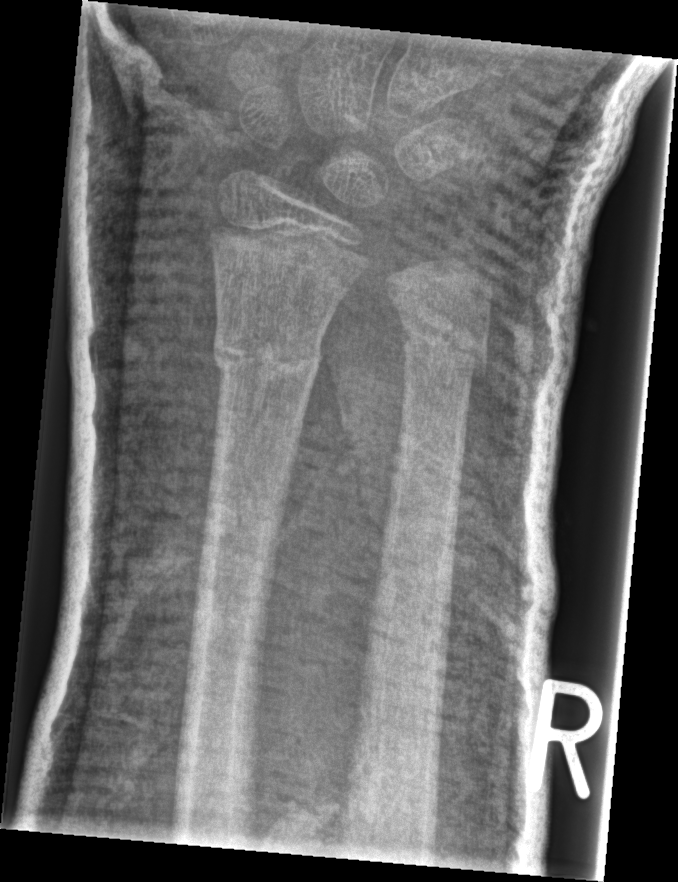 AP; right pediatric wrist radiograph; cast in situ —
Fracture = 2 @ 210,327,326,383 | 398,314,491,383
AO/OTA = 23-M/3.1